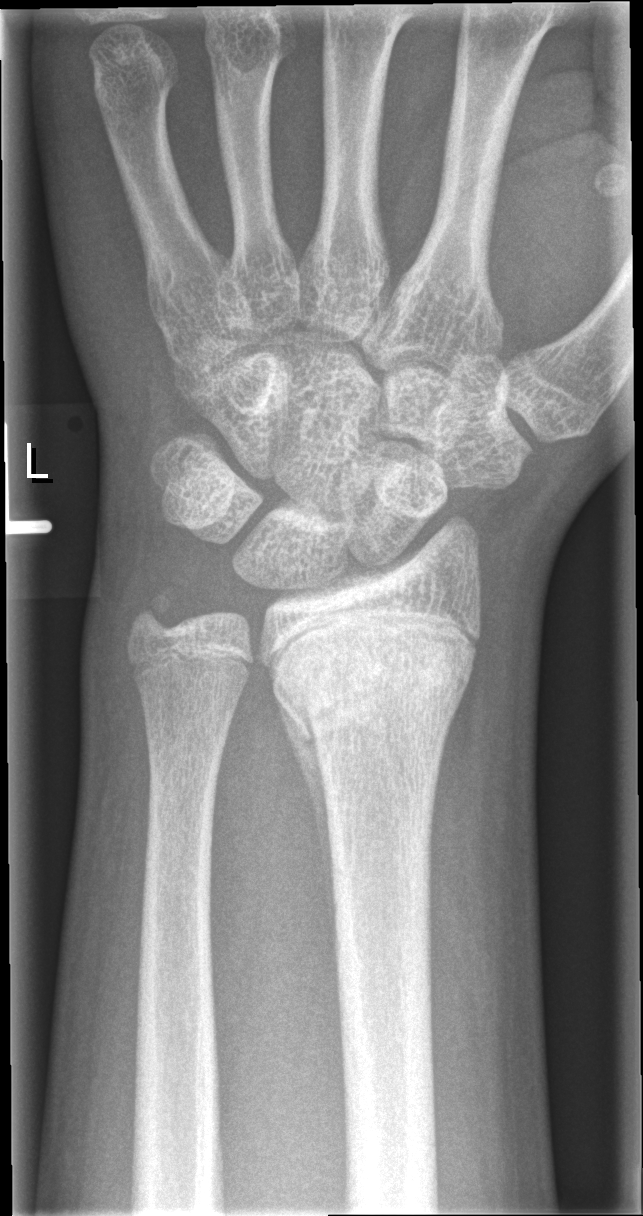
Left wrist XR · PA view:
Q: Locate any periosteal reaction.
A: One periosteal reaction at (274, 694, 333, 902)
Q: Locate any fractures.
A: Two fractures at (269, 625, 479, 755), (122, 577, 189, 647)
Q: AO code?
A: AO/OTA classification: 23r-M/3.1; 23u-E/7
Q: Bone density?
A: Decreased bone density (osteopenia)